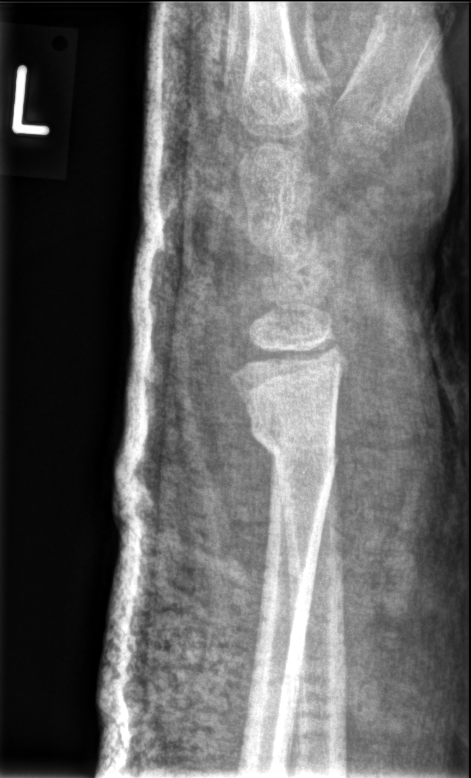 L wrist radiograph, lat, cast present, acquired on Siemens —
Fracture classified AO/OTA 23-M/3.1.
Bone fracture: (left=245, top=408, right=340, bottom=483).